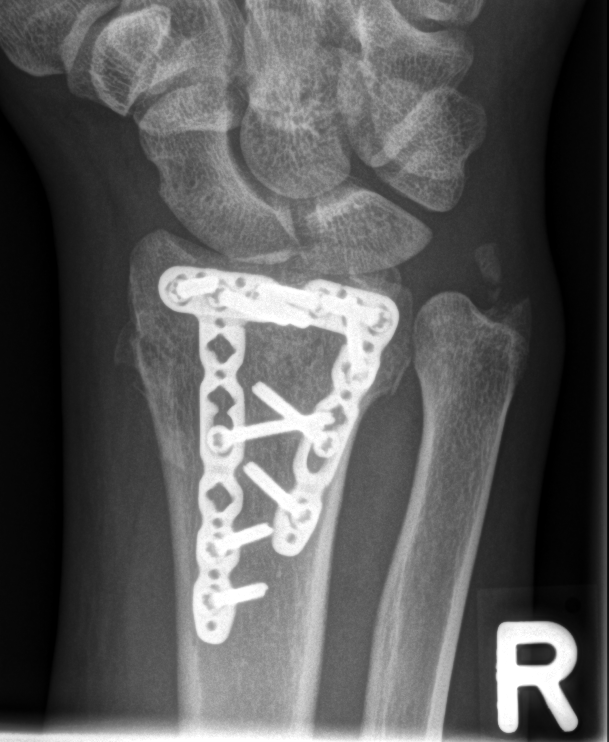 Frontal projection | R pediatric wrist radiograph.
# boxes as x1,y1,x2,y2 (top-left / bottom-right, pixel units)
fracture: bbox(110, 305, 405, 470), bbox(461, 238, 538, 323)
metal: 1 @ bbox(154, 262, 406, 653)
ao: 23r-M/3.1; 23u-E/7